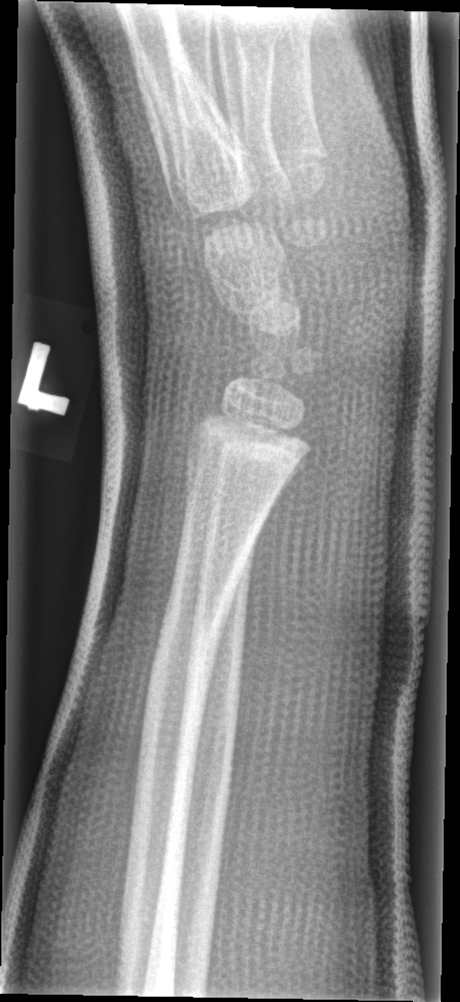
Left wrist plain film | lateral view | 7-year-old boy | image 66.2 mm wide:
AO/OTA classification: 22r-D/1.1.
Fracture: [131, 572, 236, 774].